Left plain radiograph of the wrist, lat, girl, 6.9 yo, initial study, image width 103.1 mm.
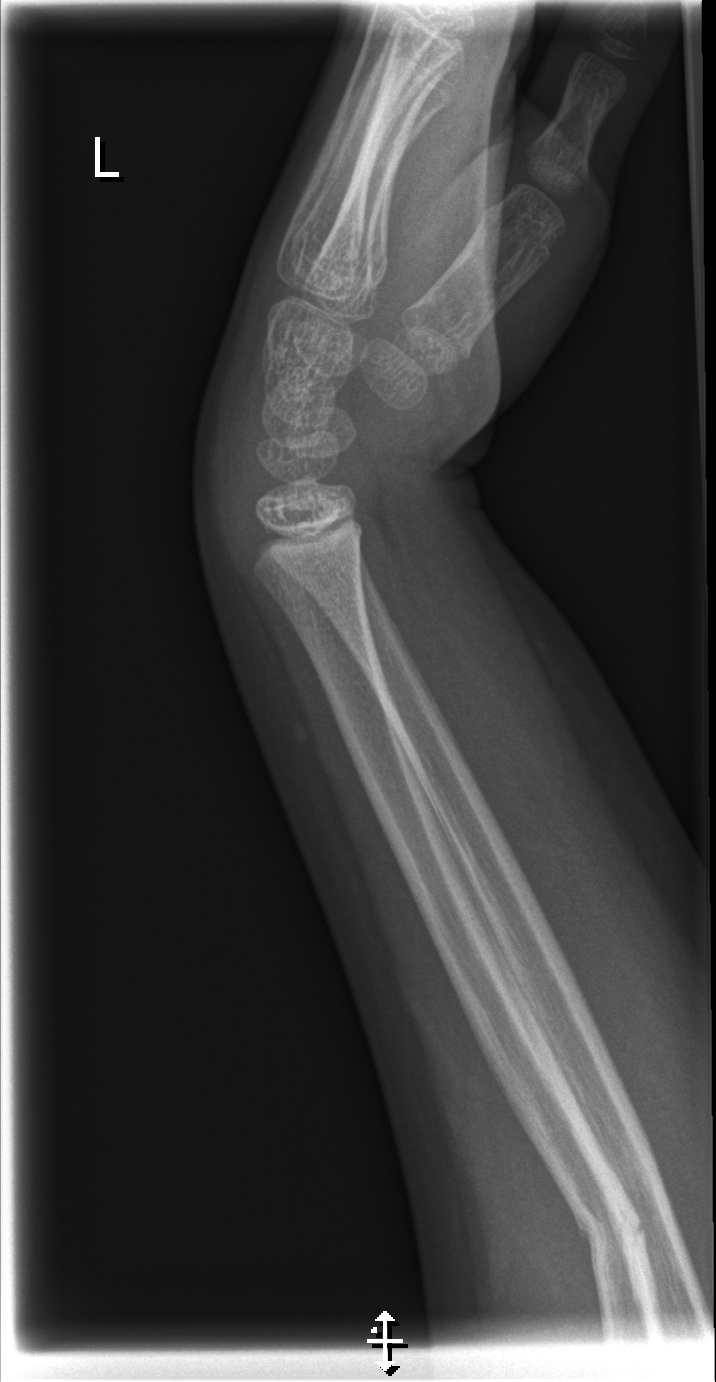
  ao: 22-D/2.1
  fracture: 606,1182,685,1266
  574,1204,653,1281